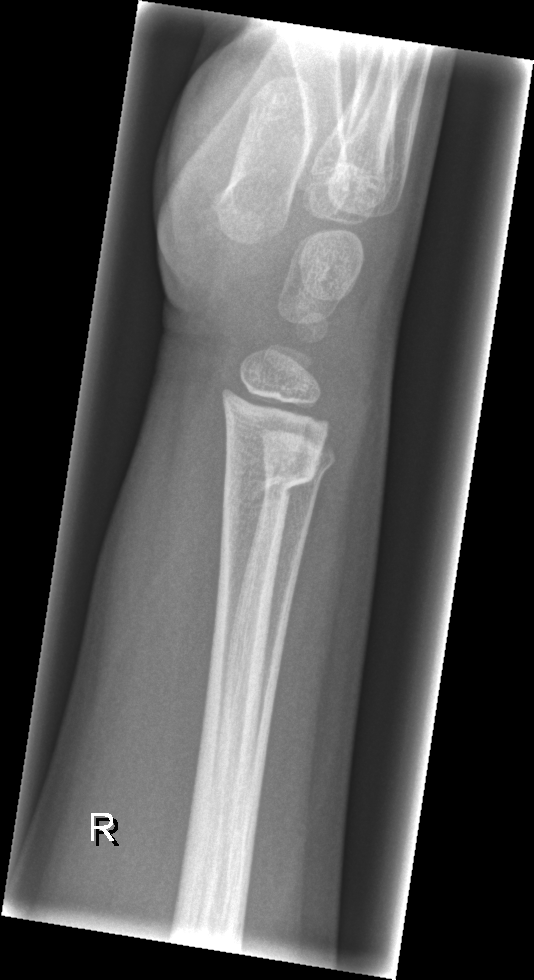
Wrist plain film; lat view; 7.1y M; index exam; detector: Siemens.
- Two Fx at 219,454,321,516; 261,452,335,495.
- One soft-tissue finding at 72,420,222,788.